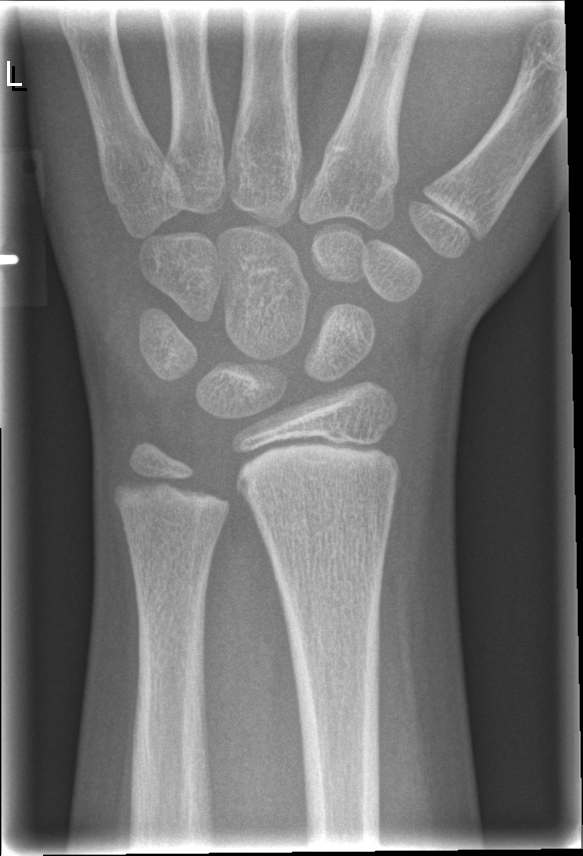

Posteroanterior, left wrist XR
Fracture: none labeled